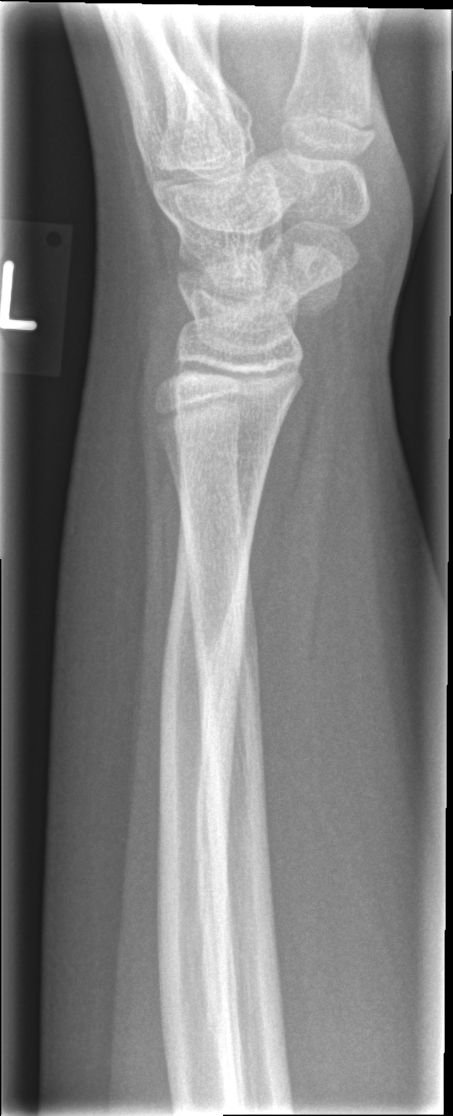
Lat projection; left wrist XR; girl, 11.4 yo:
{
  "fracture": "1 @ (left=151, top=569, right=251, bottom=791)"
}